Right wrist plain radiograph of the wrist; lat view; age 7.4 y, girl; initial study; image size 406x694

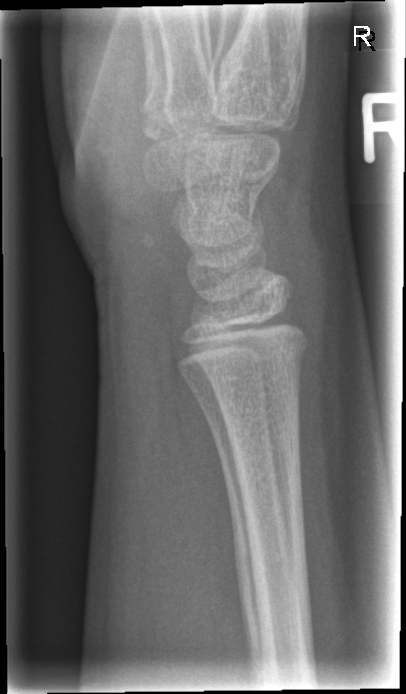
One bone fracture at [x1=199, y1=329, x2=317, y2=375].